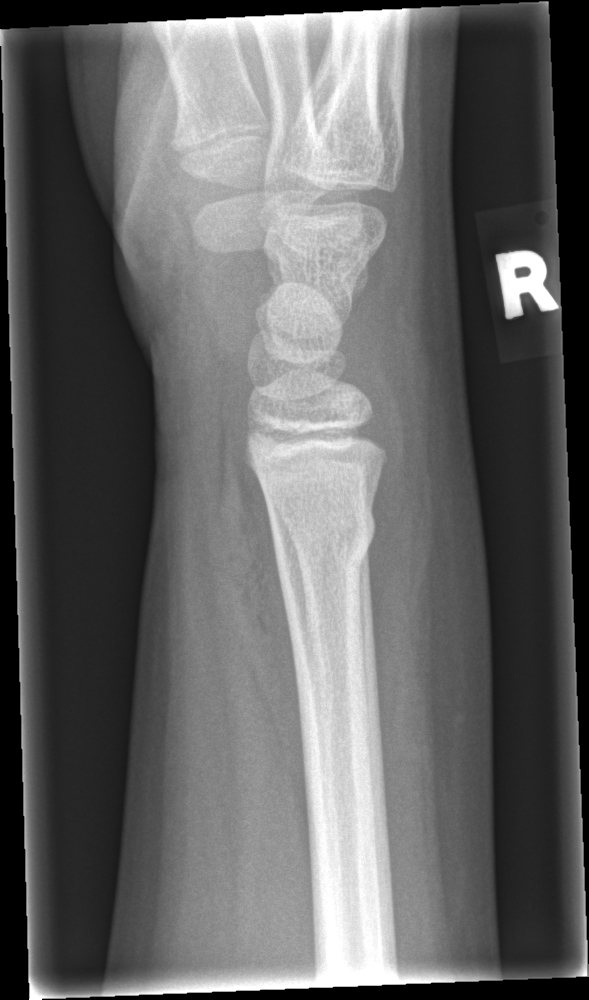
Right wrist plain radiograph of the wrist | lat view | pediatric patient (boy, age 11.9) | initial study | image 84.8 mm wide.
Pixel coordinates, top-left origin, xyxy.
Fx — 268,497,381,575.
Positive pronator fat-pad sign: 212,431,313,830.
AO/OTA classification: 23r-M/2.1.